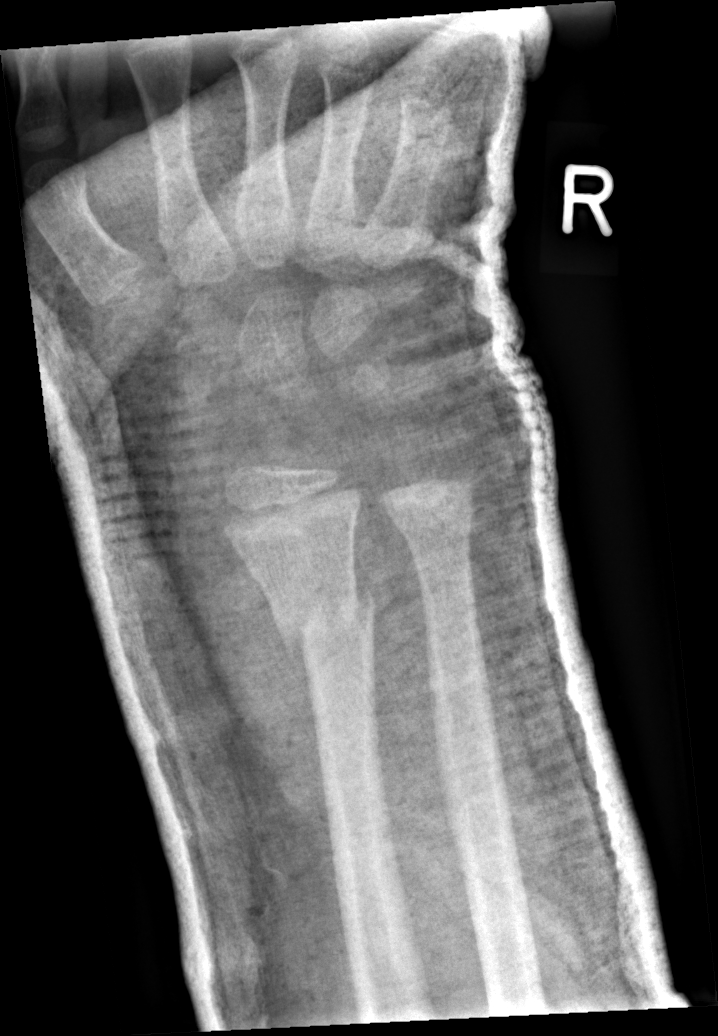

Rt plain radiograph of the wrist, posteroanterior projection, subsequent exam, imaged through cast, 718x1036
Coordinates are [x1, y1, x2, y2] in image pixels.
AO code 23r-M/3.1; 23u-M/2.1.
Fracture identified at (273, 582, 378, 665); (393, 499, 477, 546).